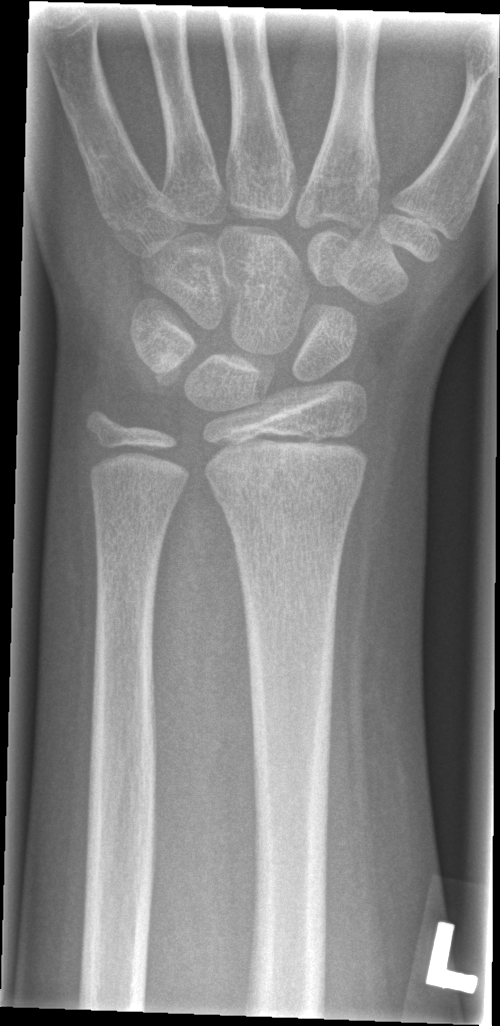 AP; Lt wrist X-ray; age 9.3 y, female; Siemens; image width 72.0 mm.
{
  "ao": "23r-M/2.1",
  "fracture": "1 @ 210,453,369,509"
}